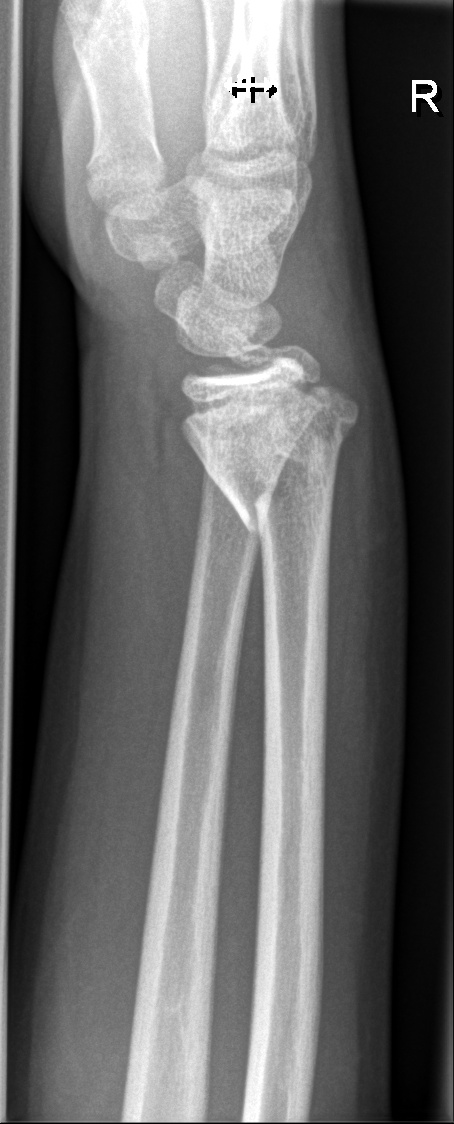

Right wrist X-ray | lat | age 11.7 y, boy —
(bounding boxes in image-pixel xyxy)
Bone fracture = (left=177, top=372, right=362, bottom=537)